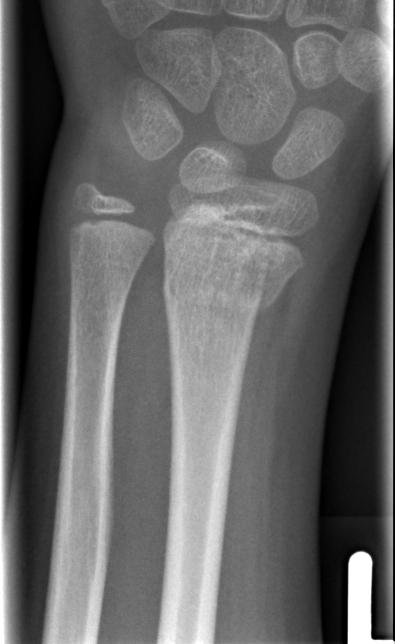 Frontal view; Lt wrist X-ray; girl, 8.1 yo; 56.9 mm image width
(bounding boxes in image-pixel xyxy)
Fx = [x1=160, y1=265, x2=289, y2=322]